Left wrist XR, lateral projection, 10.4-year-old girl, presentation radiograph:

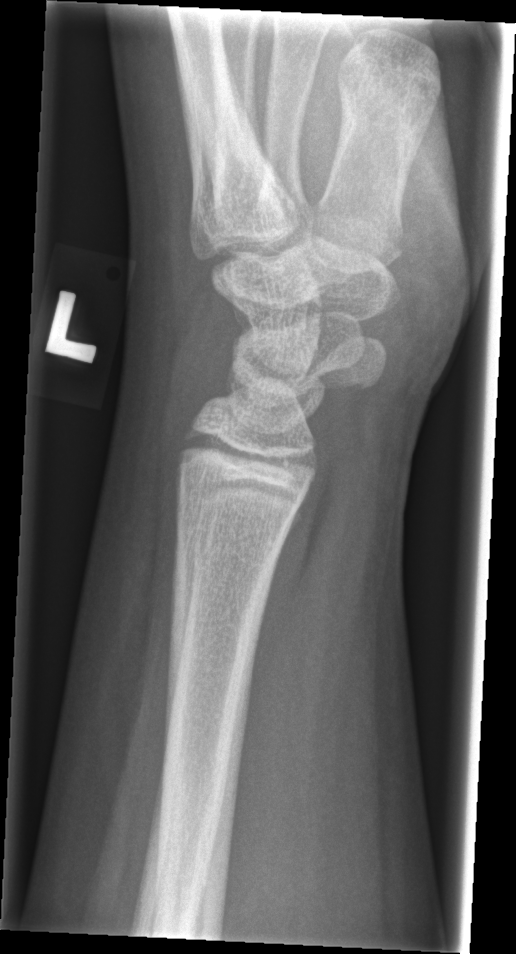 No fracture labeled.